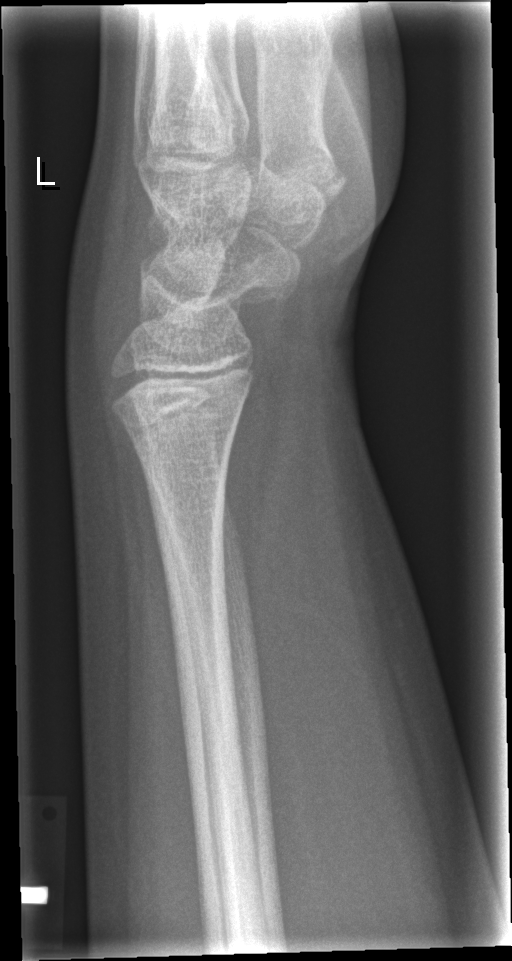 Left wrist XR · lateral projection · age 10 y, girl · index exam
{"fracture": "none labeled"}